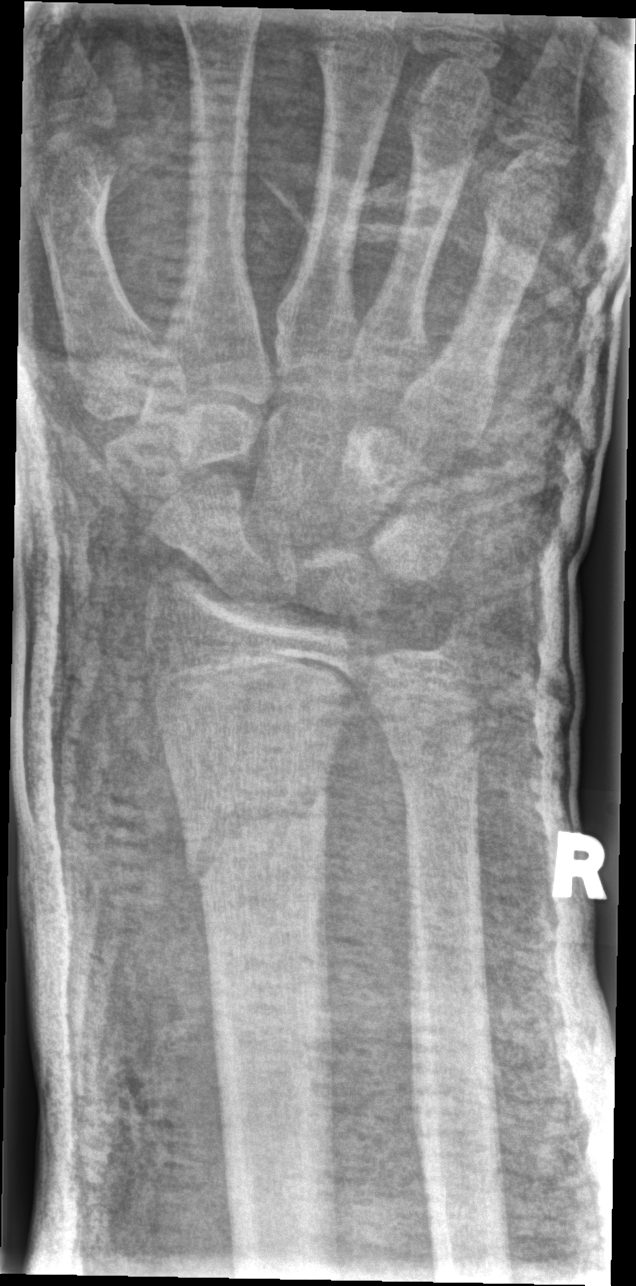

PA/AP view · right wrist XR · cast in situ
Findings: One bone fracture at (180, 774, 333, 893).